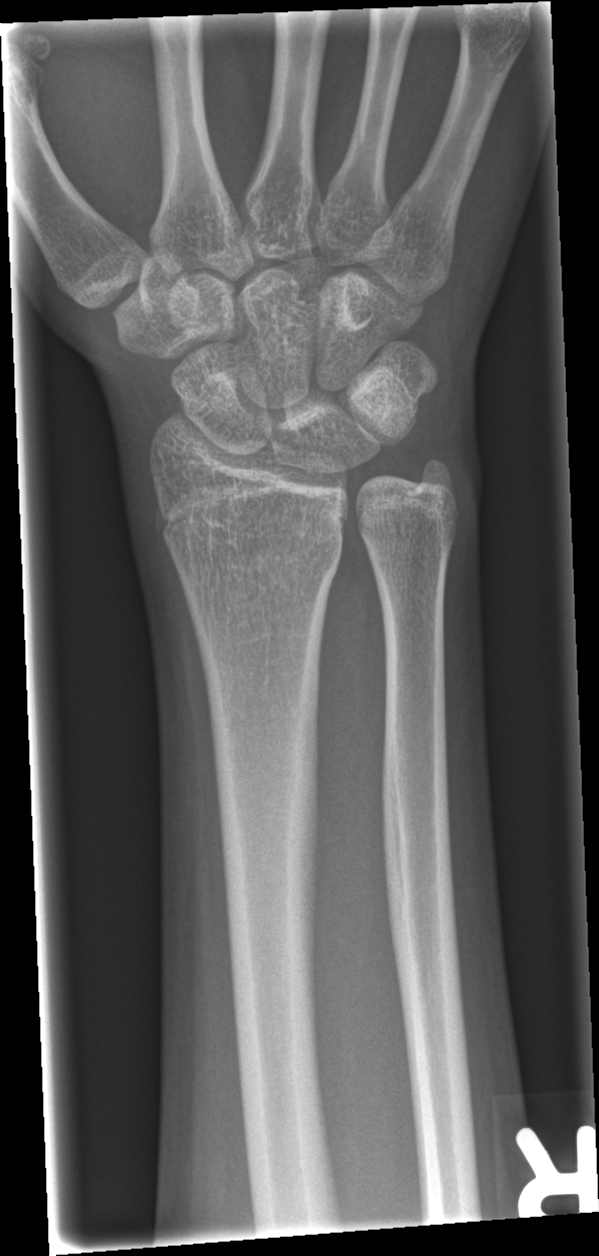
PA projection | right wrist plain film | age 15.6 y, female.
Q: Is there a fracture?
A: Fracture: none labeled